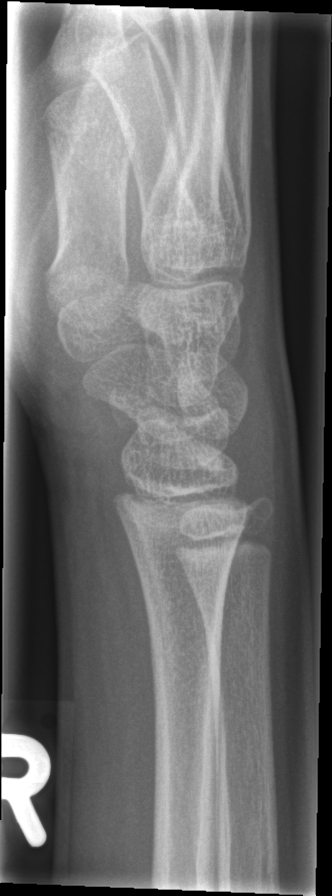
Lat, Rt wrist X-ray, index exam, 332x896.
Q: Is there a fracture?
A: Fracture: none labeled